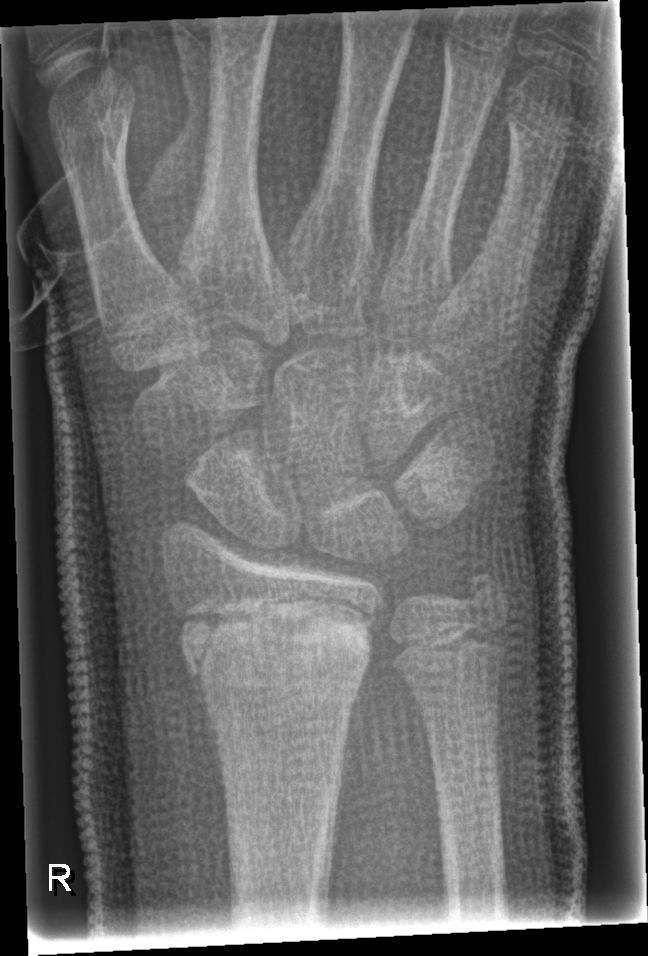 Right wrist plain film · posteroanterior projection · follow-up · imaged through cast.
Q: Is there a fracture?
A: Bone fractures — 177 592 385 694
  452 560 518 629